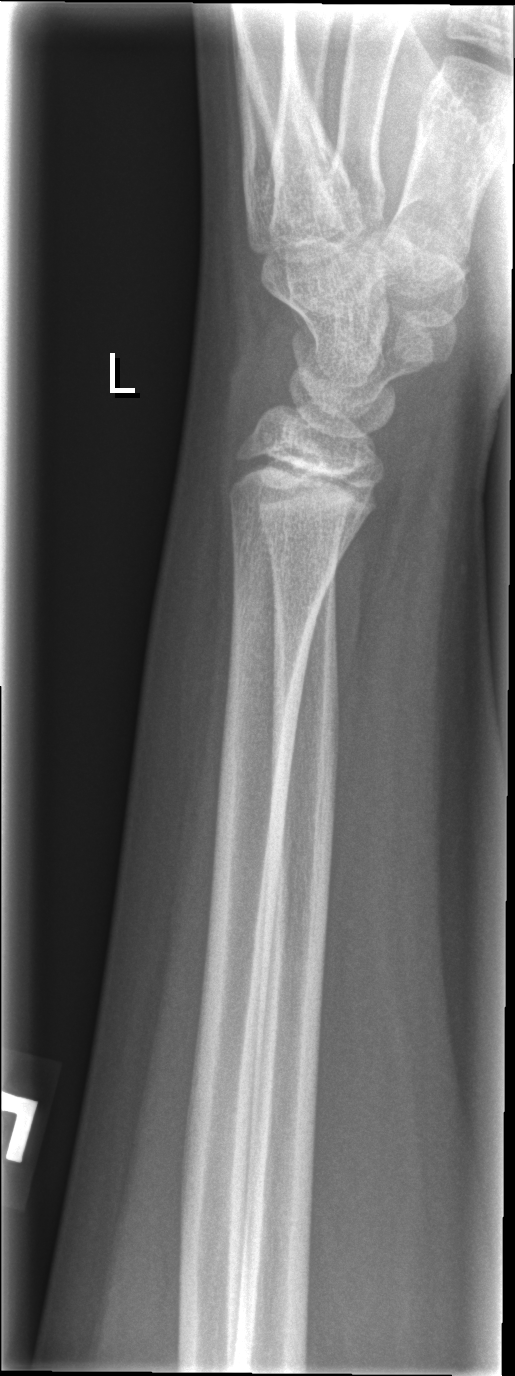
Lateral; left wrist plain film; age 10.8 y, girl; initial study
Findings: No Fx annotated.